Lat view; left wrist X-ray; age 12.5 y, male —
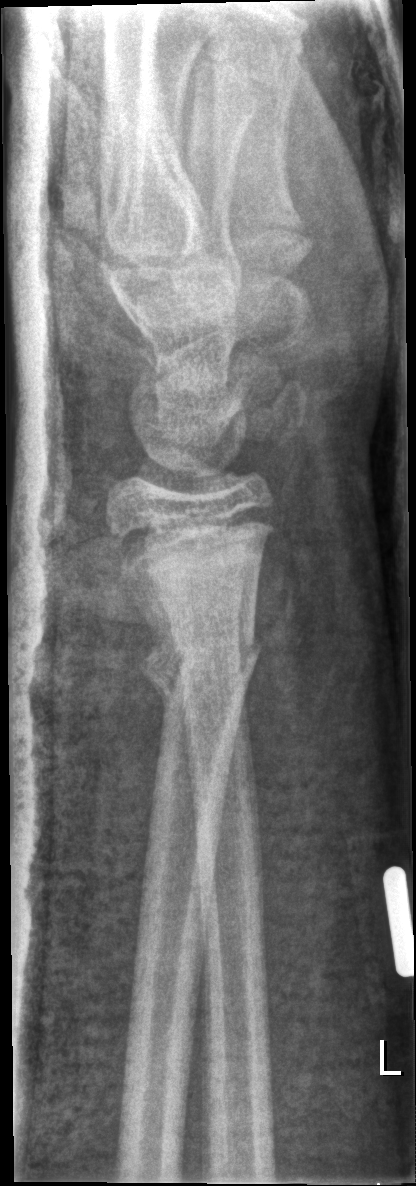 Fracture classified AO/OTA 23r-M/3.1; 23u-E/7. One bone fracture at [x1=134, y1=627, x2=265, y2=743].